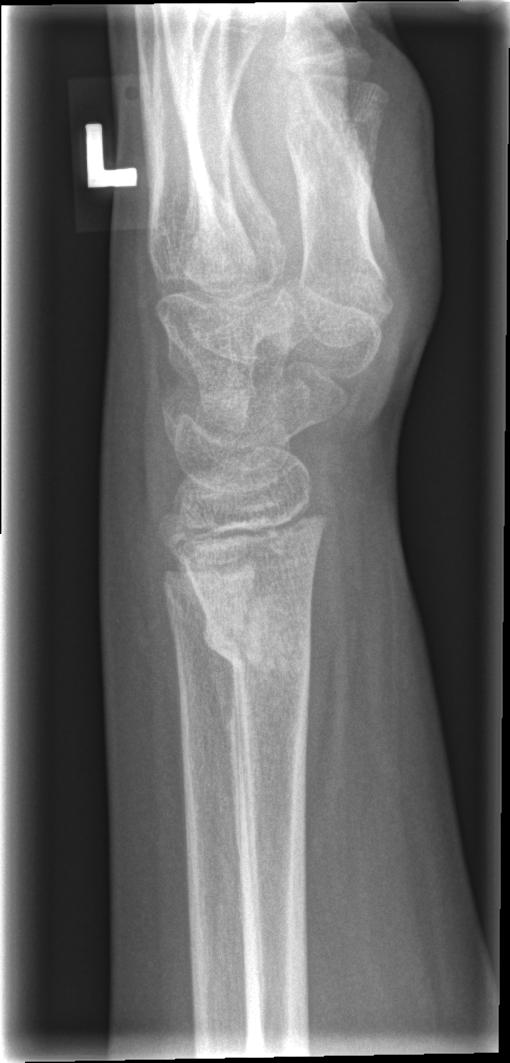 Lt pediatric wrist radiograph; lat; boy, 12 yo —
Bounding boxes in image-pixel xyxy.
Decreased bone density (osteopenia).
Bone fracture identified at [x1=199, y1=599, x2=317, y2=682].
AO code 23r-M/2.1.
Periosteal thickening identified at [x1=203, y1=642, x2=241, y2=871].